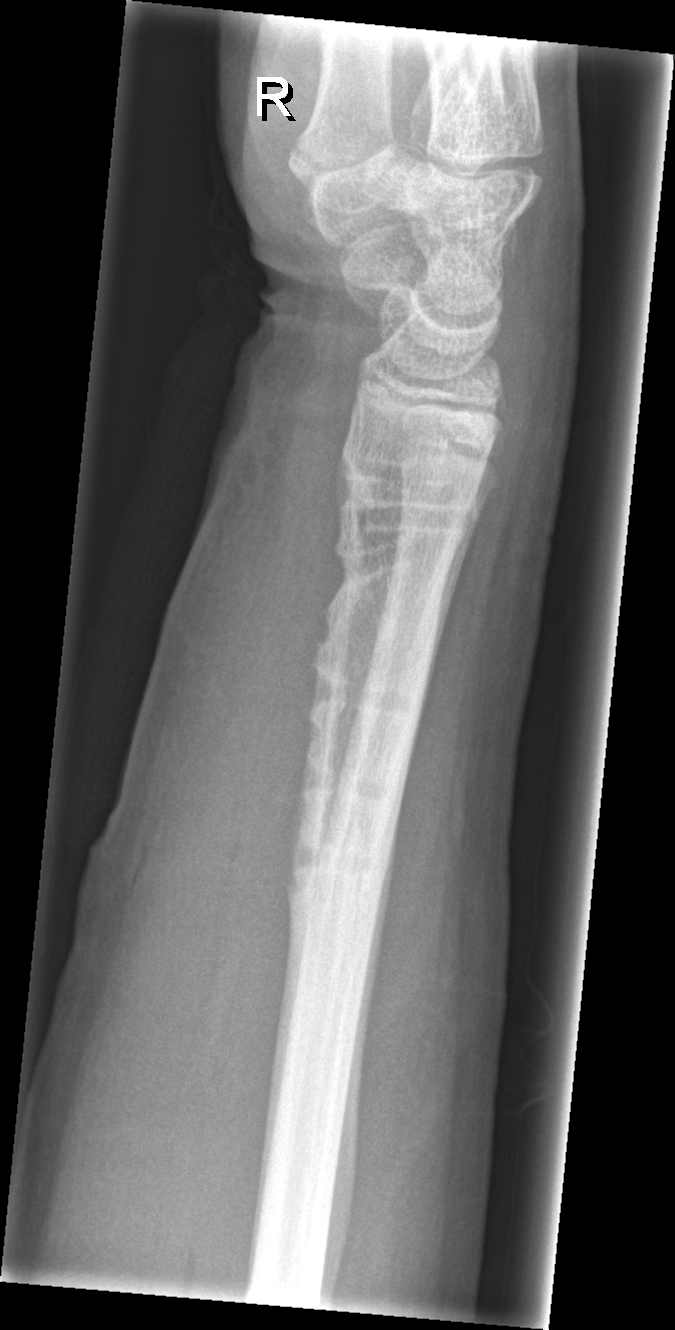 Right wrist X-ray · lateral · follow-up study · 675 by 1330 pixels —
{
  "boneanomaly": "2 @ bbox(281, 661, 424, 941), bbox(320, 446, 476, 593)",
  "fracture": "none labeled"
}